Lateral projection; Lt plain radiograph of the wrist; image 78.3 mm wide: 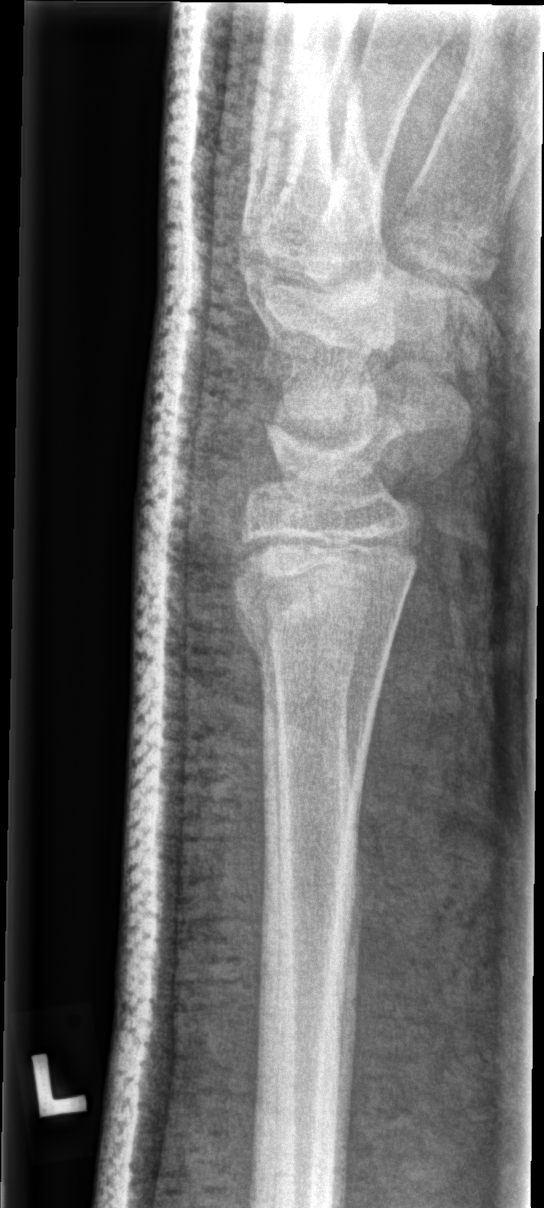

- Fx — [x1=222, y1=528, x2=427, y2=667].